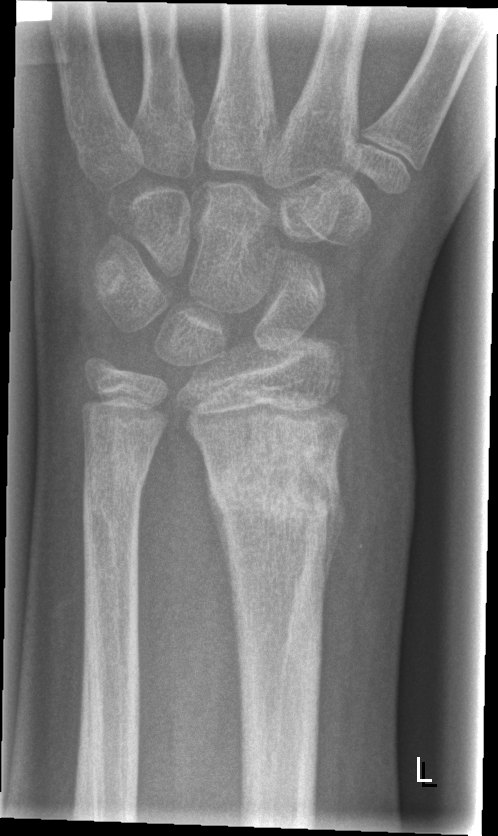 Left pediatric wrist radiograph | 12.5-year-old male:
Fx: 2 @ 207,448,344,533 | 77,460,153,523
periosteal reaction: 2 @ 202,457,233,592 | 323,450,348,608
osteopenia: present
AO classification: 23r-M/3.1; 23u-M/2.1